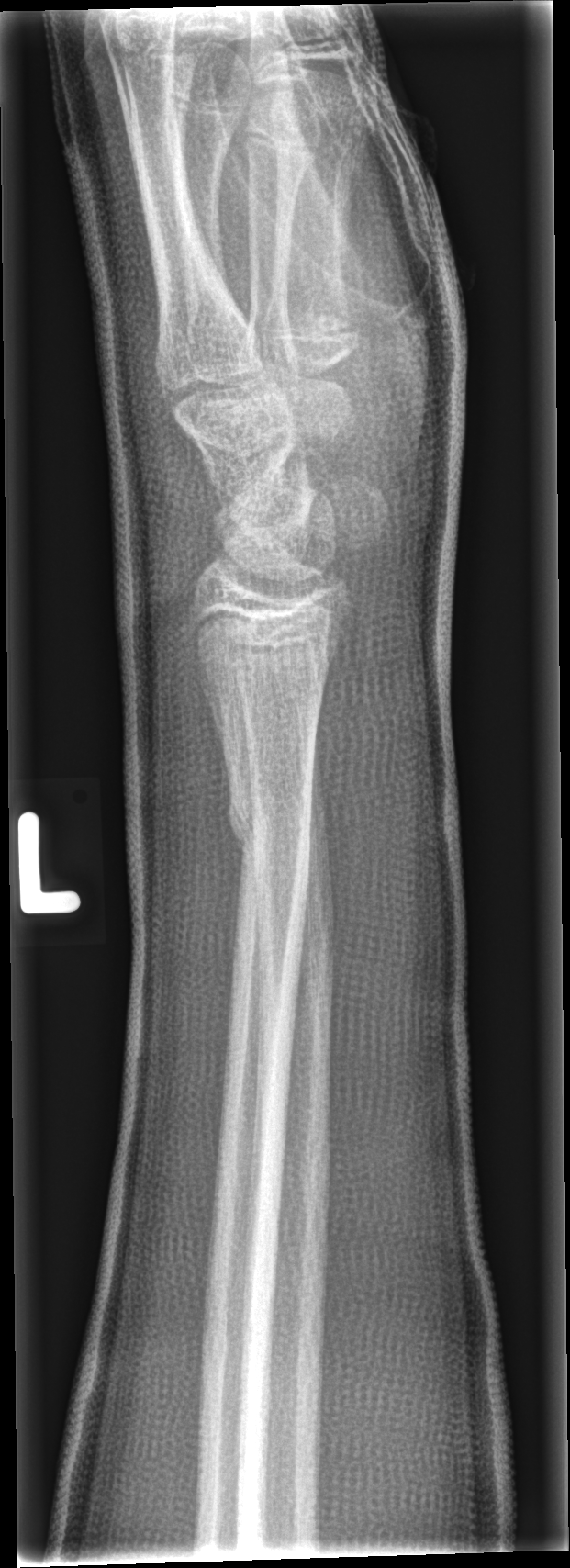 Lat · left plain radiograph of the wrist · boy, 15.1 yo · cast present.
Pixel coordinates, top-left origin, xyxy.
Fx identified at <221,785>-<318,855>.